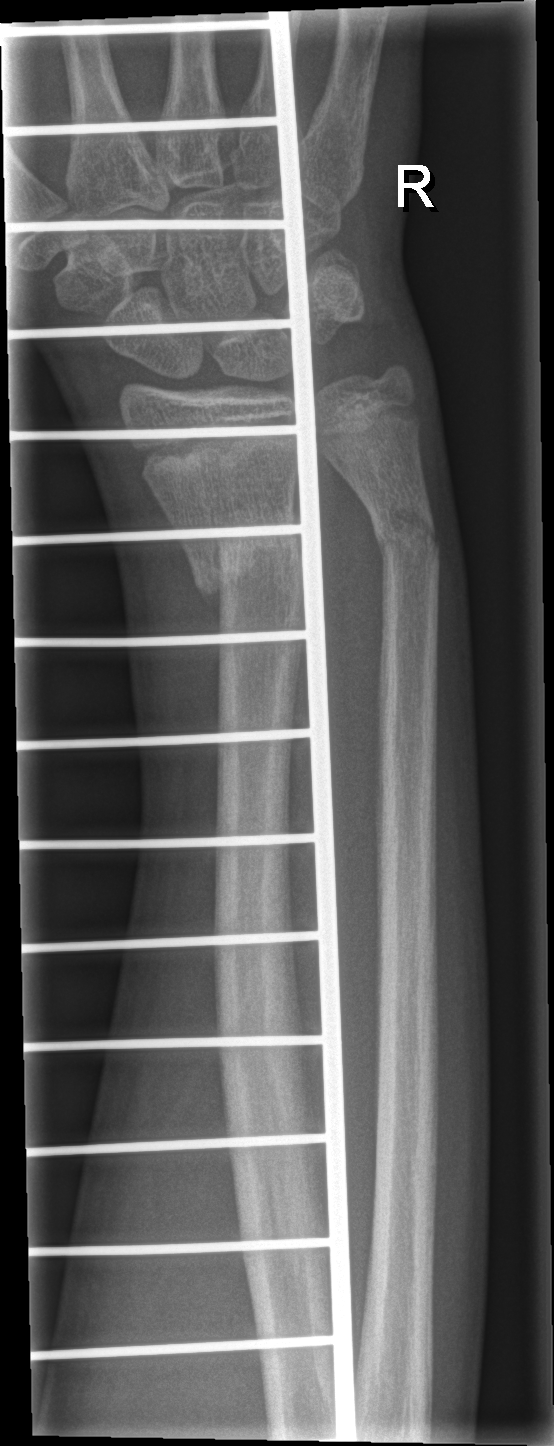 R wrist XR | AP projection | 10-year-old girl | acquired on Siemens
{
  "_coords": "pixel coordinates, top-left origin, xyxy",
  "ao": "23-M/3.1",
  "metal": "[0, 9, 361, 1442]",
  "fracture": "[189, 512, 303, 603]; [371, 498, 443, 568]"
}